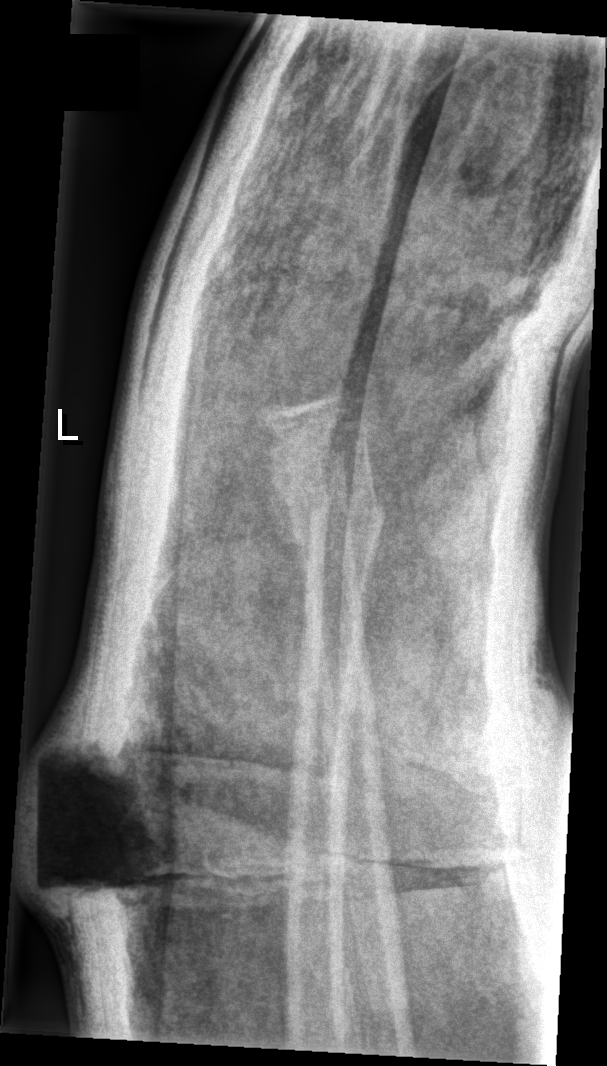

Lat · L wrist X-ray · 8.1-year-old girl · follow-up study · cast present —
Q: AO code?
A: AO code 23r-M/3.1; 23u-M/2.1
Q: Fracture present?
A: Fracture — 288,492,388,559